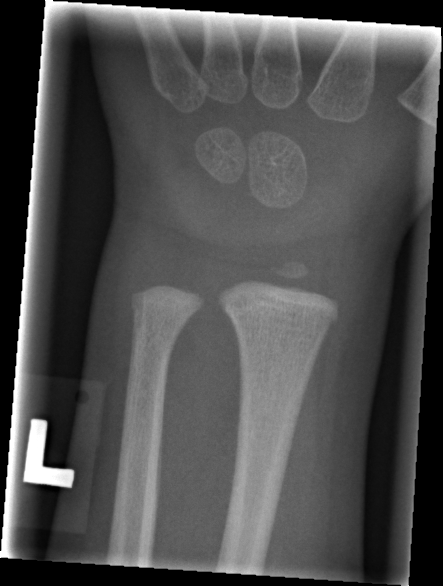

L plain radiograph of the wrist | PA projection | 3.2-year-old boy —
  fracture: none labeled